Lat; right wrist radiograph; boy, 16.2 yo — 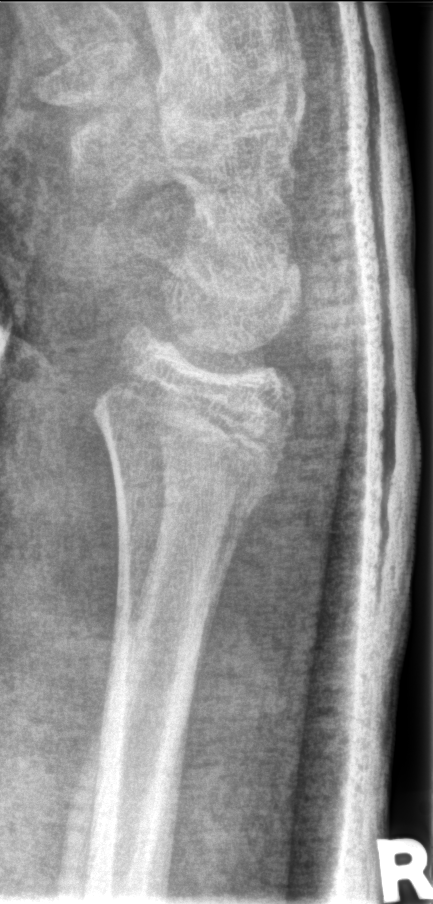
Fracture = 90,369,301,536